Lat projection · L pediatric wrist radiograph · pediatric patient (female, age 4.6):
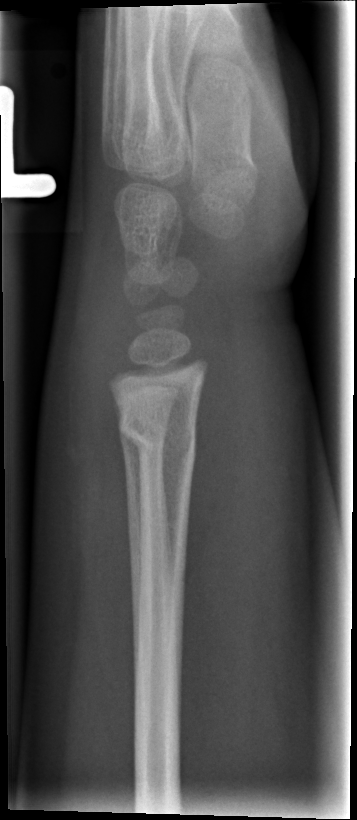

* Bone fracture — <115,404>-<200,471>.
* Pronator quadratus fat-pad sign identified at <189,338>-<247,584>.